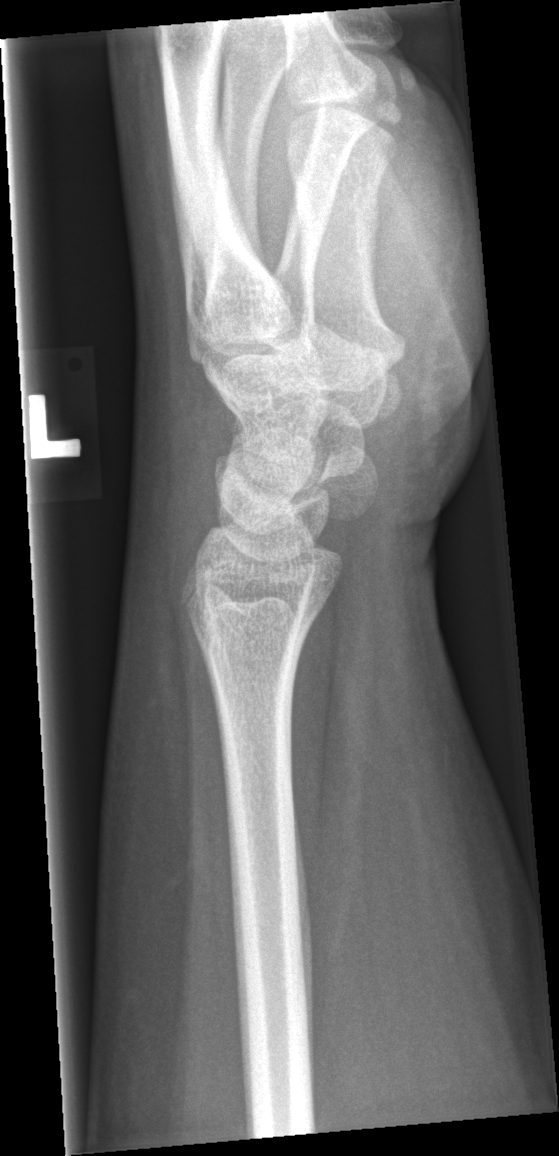

Lt plain radiograph of the wrist, lateral projection
FINDINGS — No fracture bounding box.